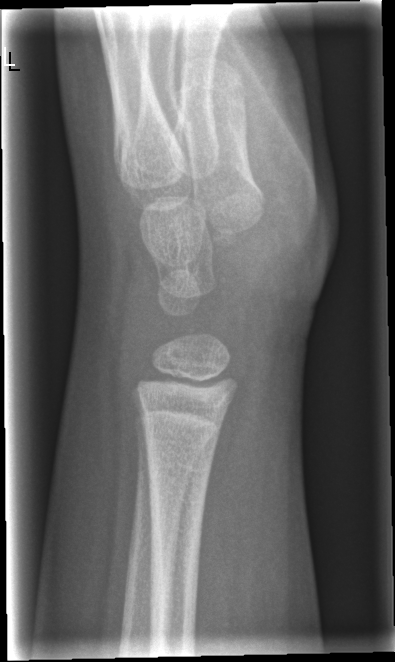 Left wrist pediatric wrist radiograph | lateral view.
Fx: none.